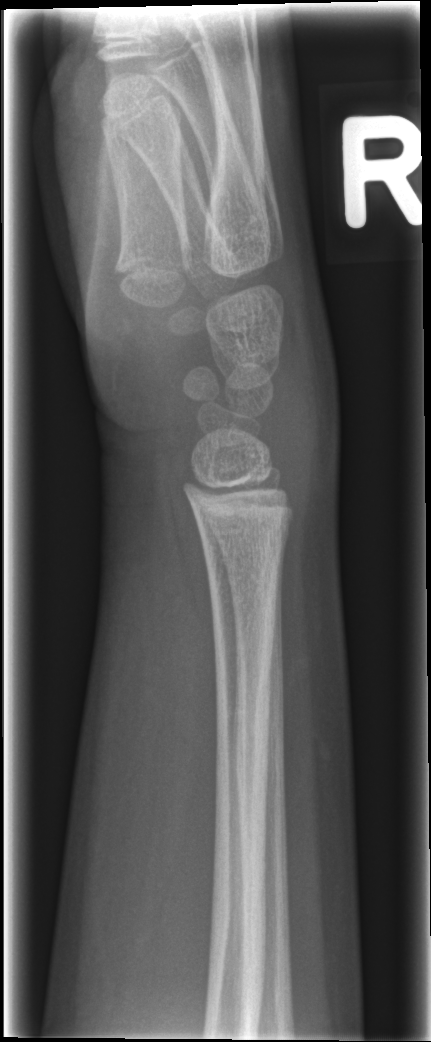
Rt wrist XR · lat projection · pediatric patient (girl, age 5.8):
fracture: none labeled